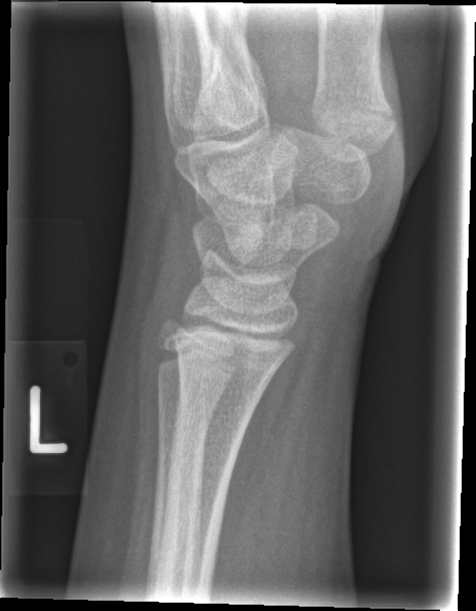 Lat view · L wrist X-ray · index exam.
• No fracture annotation.